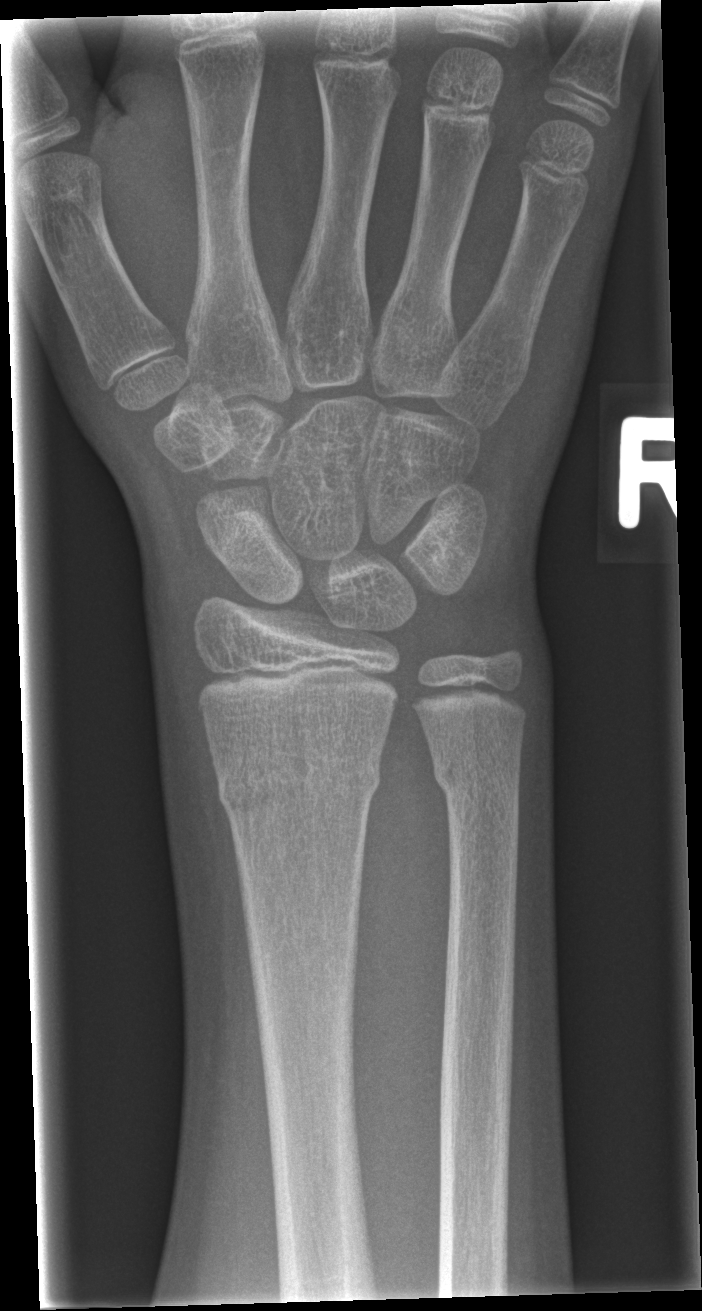 PA | R plain radiograph of the wrist —
Bounding boxes in image-pixel xyxy. Fx identified at [x1=212, y1=749, x2=386, y2=824]; [x1=429, y1=746, x2=522, y2=822].